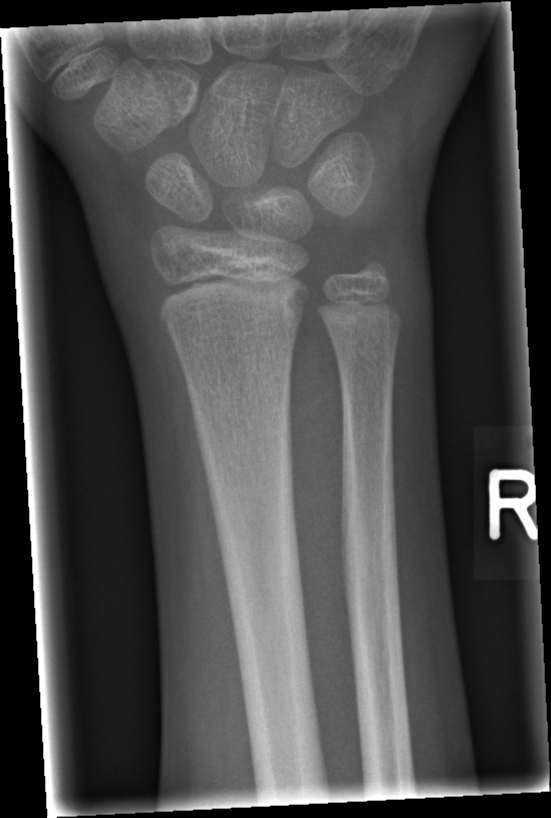
AP projection; R plain radiograph of the wrist; image size 551x818:
{
  "fracture": "none labeled"
}